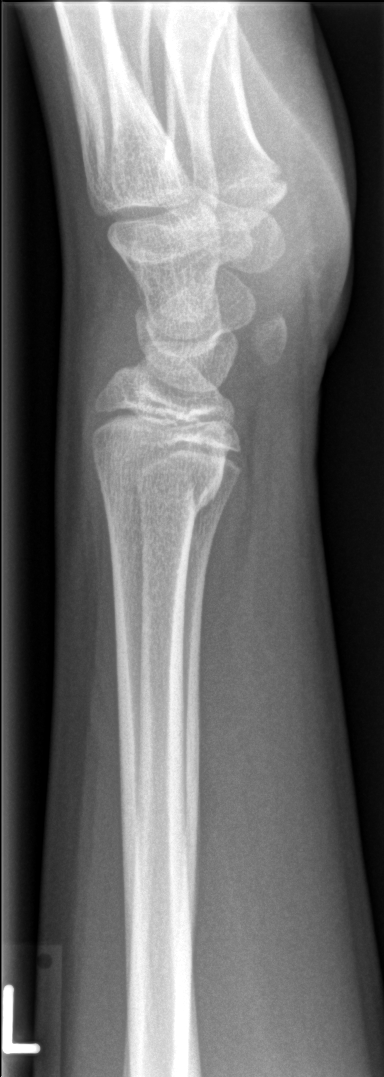
Left wrist X-ray; lateral projection —
AO code 23r-M/2.1. One bone fracture at <96,460>-<227,523>.